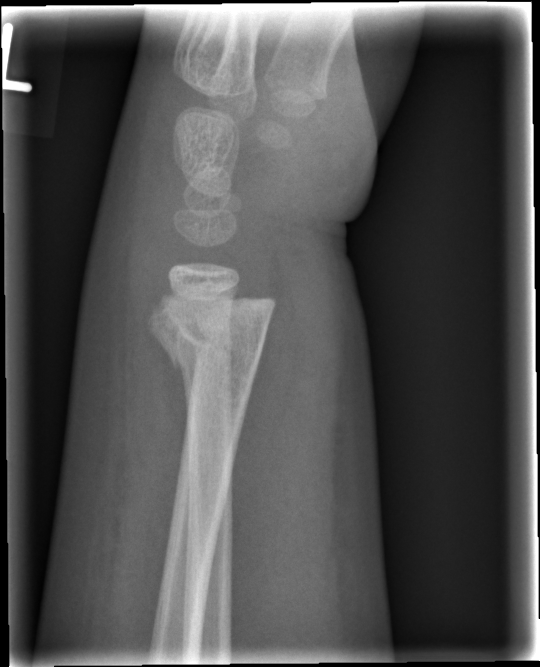
L pediatric wrist radiograph; lat; 4.8y F —
Bone fracture: <144,284>-<279,376>. Pronator sign: <228,299>-<297,590>.